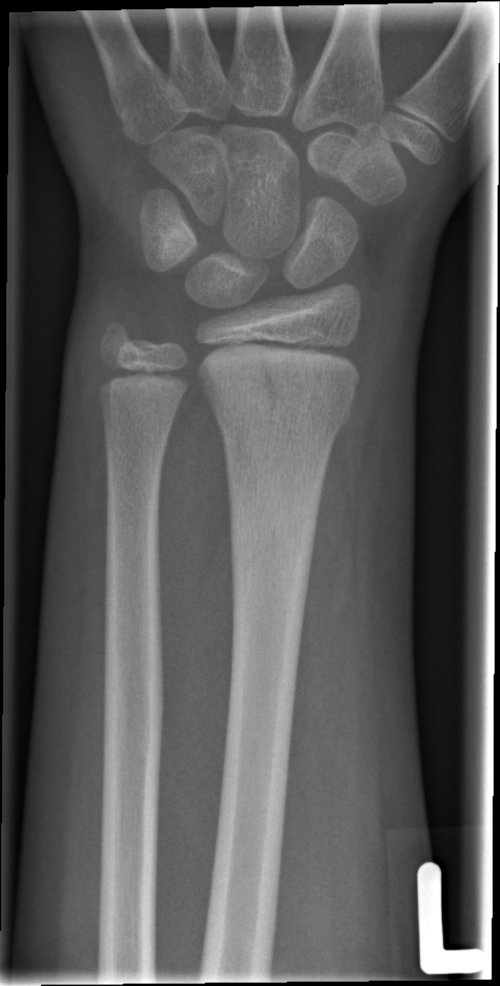
L wrist plain film · posteroanterior · pediatric patient (female, age 8.1) —
(boxes as x1,y1,x2,y2 (top-left / bottom-right, pixel units))
Fx = 1 @ bbox(211, 366, 355, 434)
AO code = 23r-M/2.1